Right wrist plain film; lat projection; 13.2y M; presentation radiograph; findings marked uncertain by the reading radiologist. 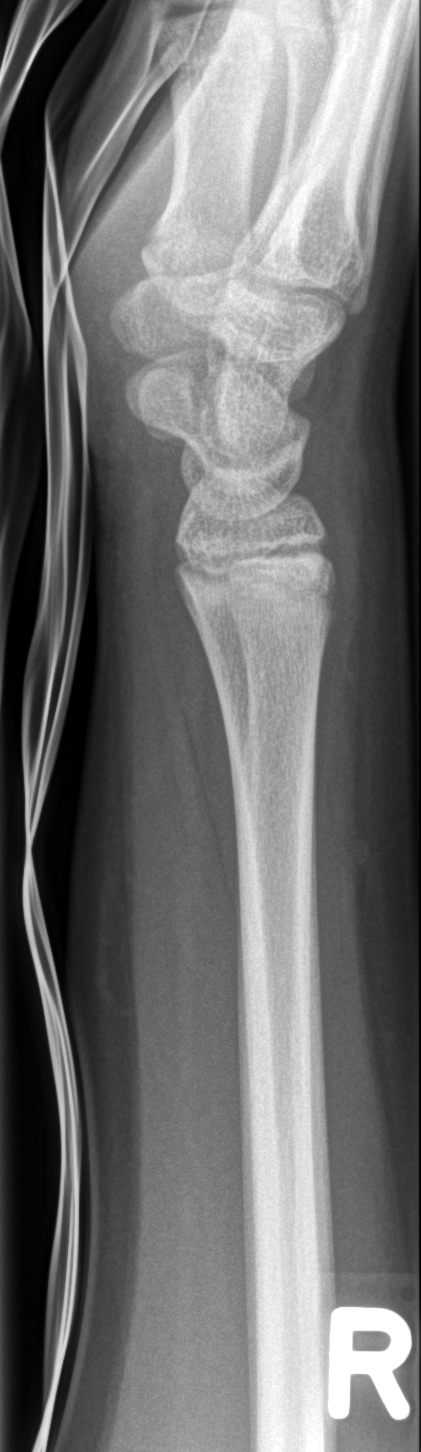
Fracture: none labeled